Rt wrist radiograph · lat projection · 13.2-year-old female · Siemens.
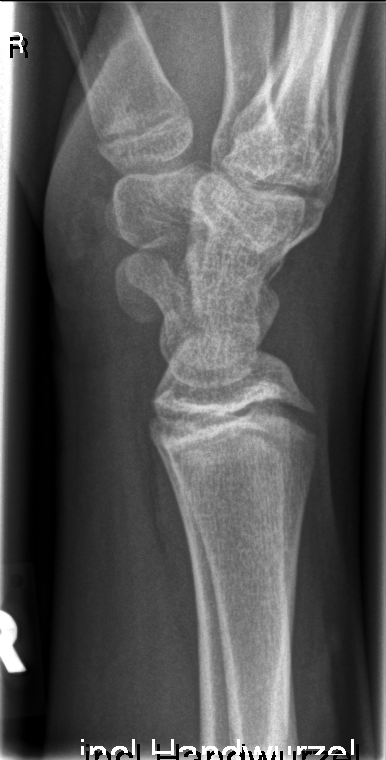

* No fracture annotation.